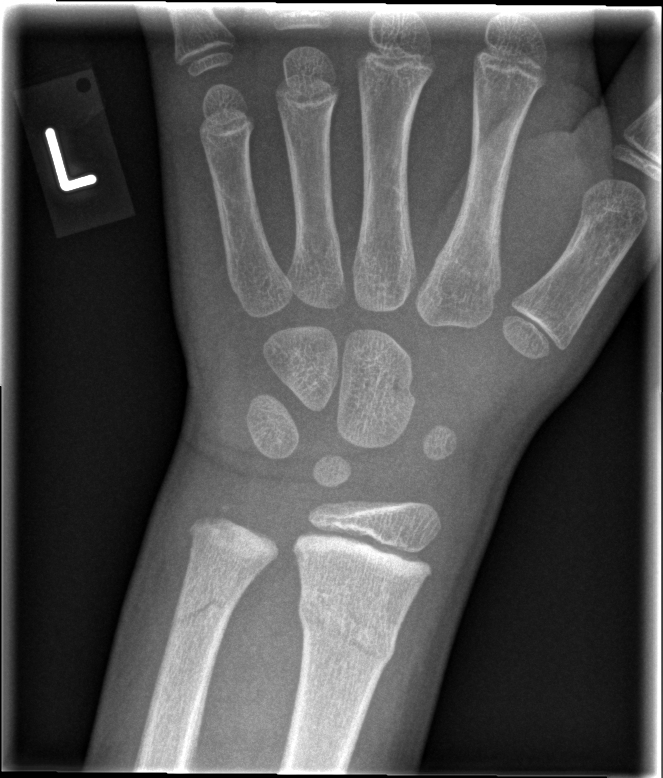 AP projection, left wrist XR, pediatric patient (boy, age 6.4), acquired on Siemens, 663 by 778 pixels
Bounding boxes in image-pixel xyxy. Fracture classified AO/OTA 23-M/3.1. Fracture: [x1=295, y1=583, x2=403, y2=668] [x1=168, y1=593, x2=237, y2=636].